Left wrist XR | PA projection | 14.1-year-old boy | initial study | acquired on Siemens. 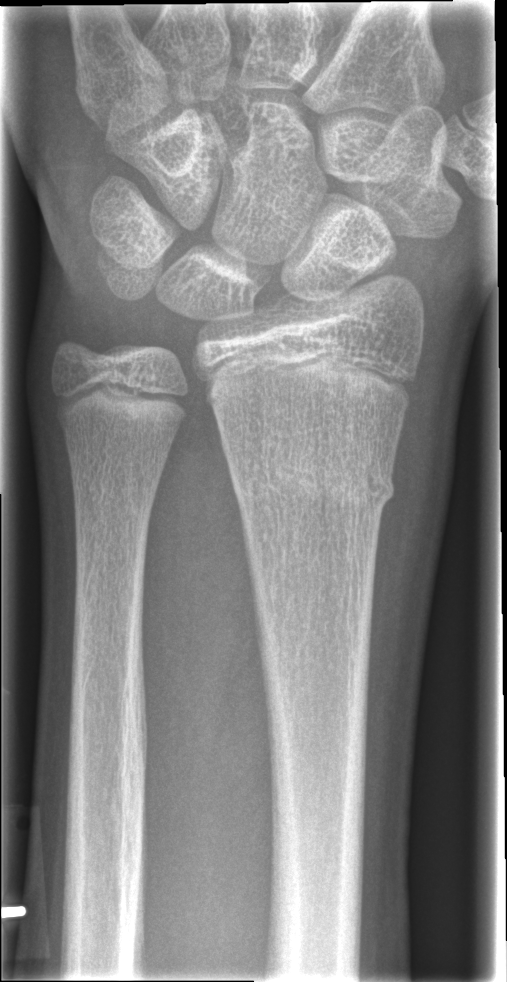
Q: Is there a fracture?
A: One fracture at [x1=229, y1=457, x2=396, y2=510]
Q: AO code?
A: Fracture classified AO/OTA 23r-M/2.1